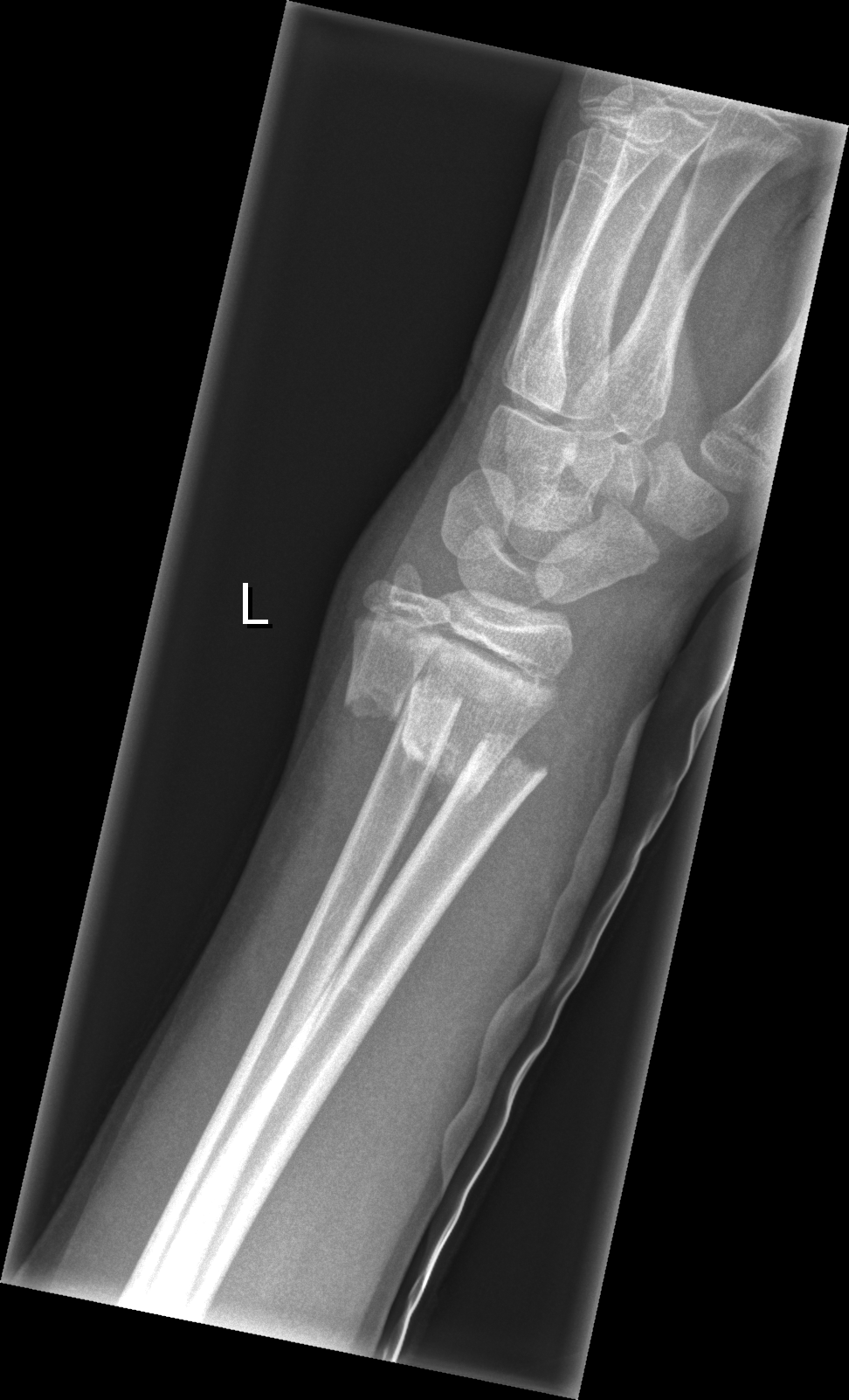
Left wrist plain radiograph of the wrist · lat view · Siemens · image width 140.0 mm.
Findings: Fracture identified at (left=395, top=722, right=549, bottom=808), (left=342, top=677, right=466, bottom=731). AO/OTA classification: 23-M/3.1.